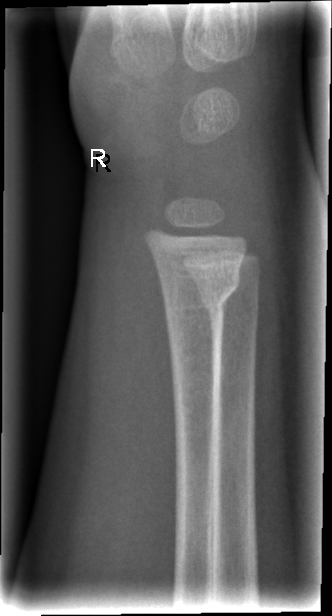
Lateral projection, Rt plain radiograph of the wrist, pediatric patient (male, age 2.8).
Q: Locate any fractures.
A: Two bone fractures at (163, 260, 244, 322); (195, 285, 262, 324)
Q: AO code?
A: AO code 23-M/2.1